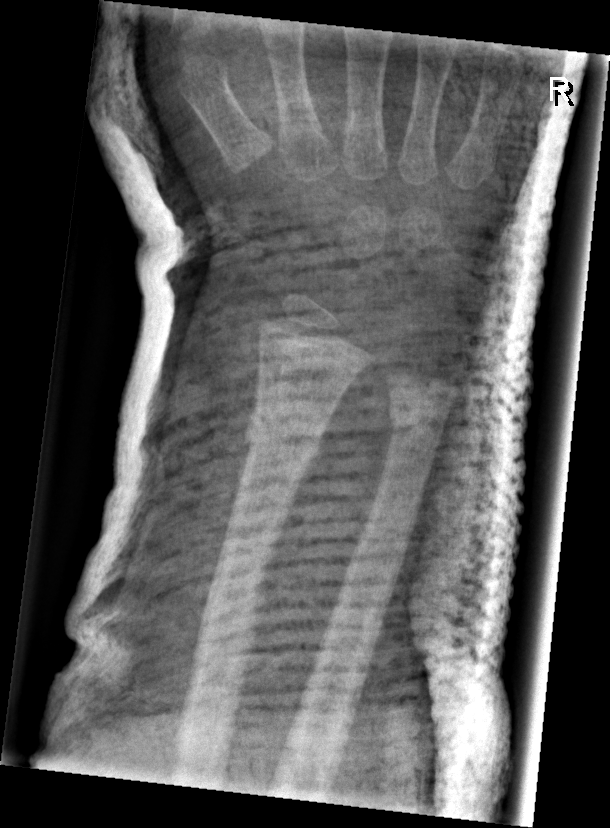 Rt wrist X-ray, frontal, male, 1.9 yo, follow-up, imaged through cast.
Pixel coordinates, top-left origin, xyxy.
Two fractures at [242, 409, 328, 466], [383, 400, 448, 442].